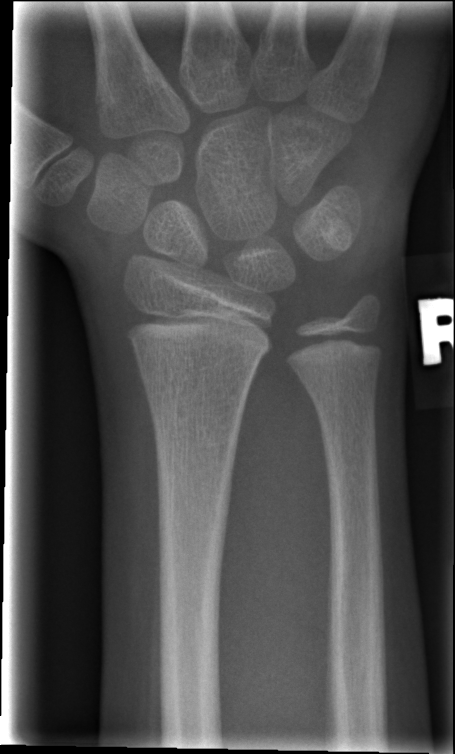

R wrist radiograph; frontal view; age 8.9 y, girl —
Bone fracture = none labeled